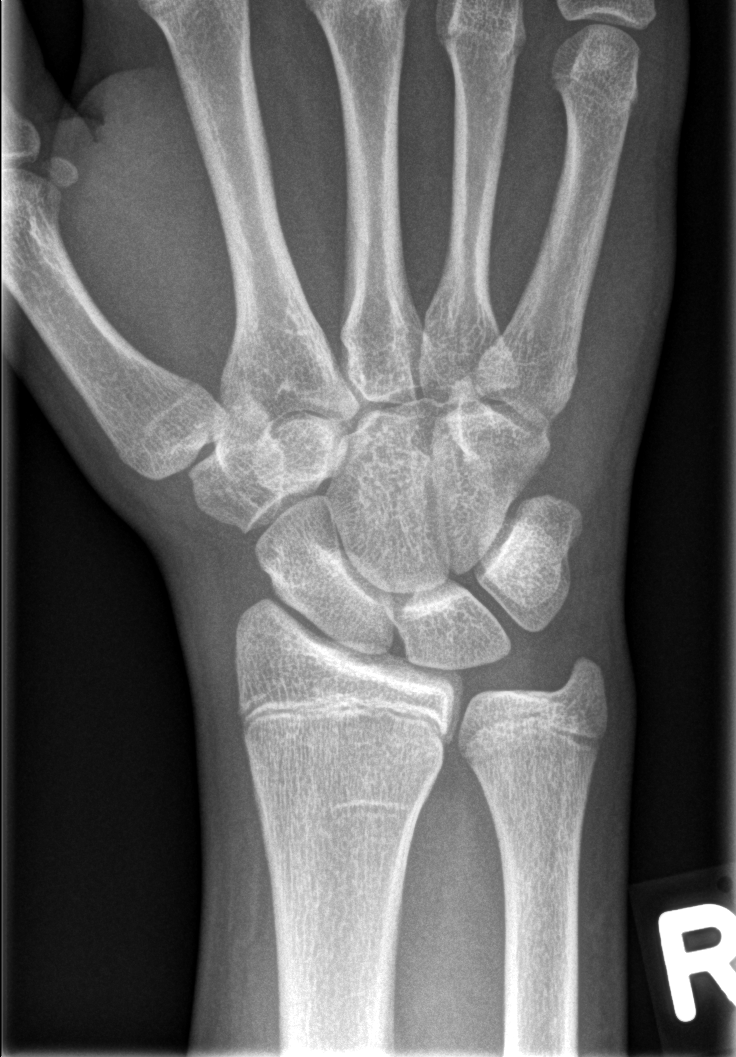 R pediatric wrist radiograph, frontal projection, 13.9-year-old boy
bone fracture: none labeled